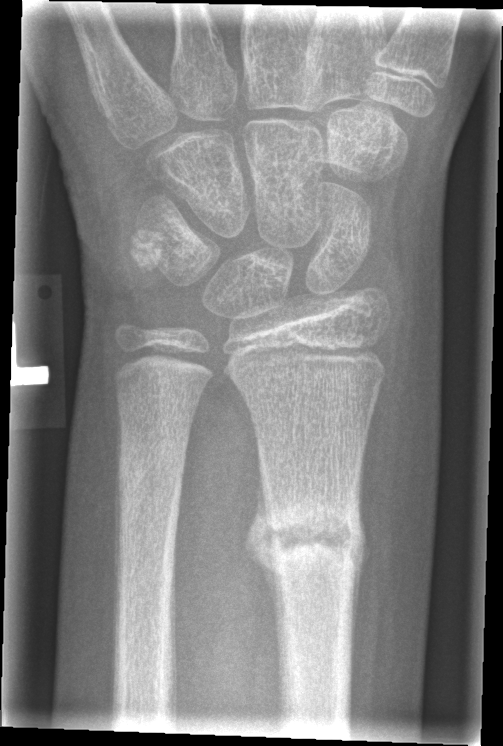

L wrist XR, PA/AP view, 9.7-year-old female:
FINDINGS: Fracture: [254, 494, 366, 581]; [115, 438, 189, 508]. Periosteal reaction identified at [243, 453, 284, 691] [351, 472, 369, 654]. Reduced bone mineral density.